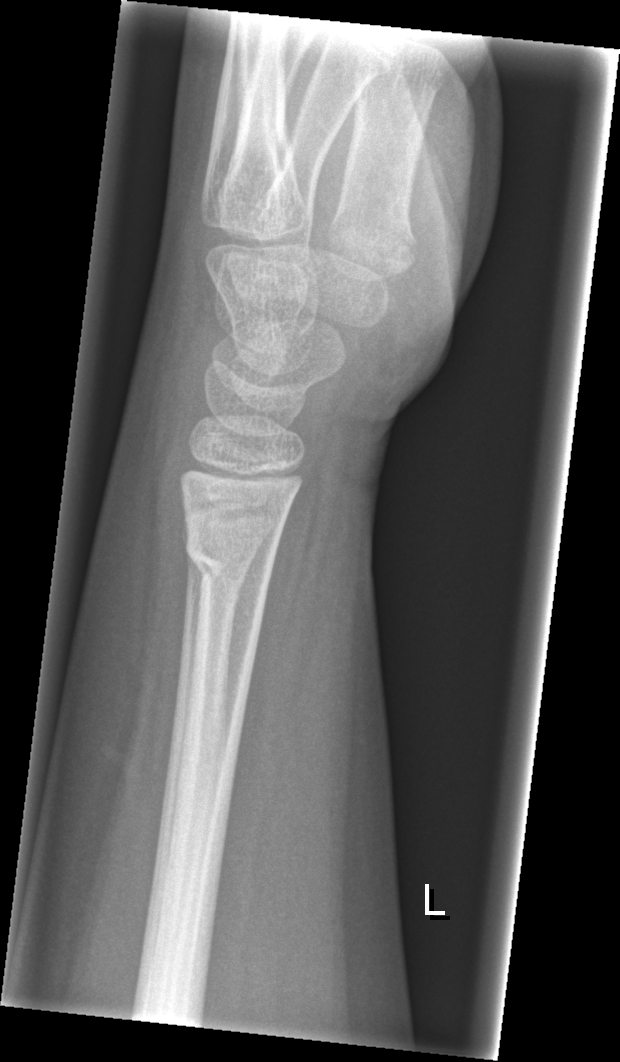 Lat; Lt wrist X-ray; male, 8.4 yo; initial study; image 89.3 mm wide.
Fracture classified AO/OTA 23-M/2.1.
Fracture identified at [x1=180, y1=521, x2=277, y2=598].